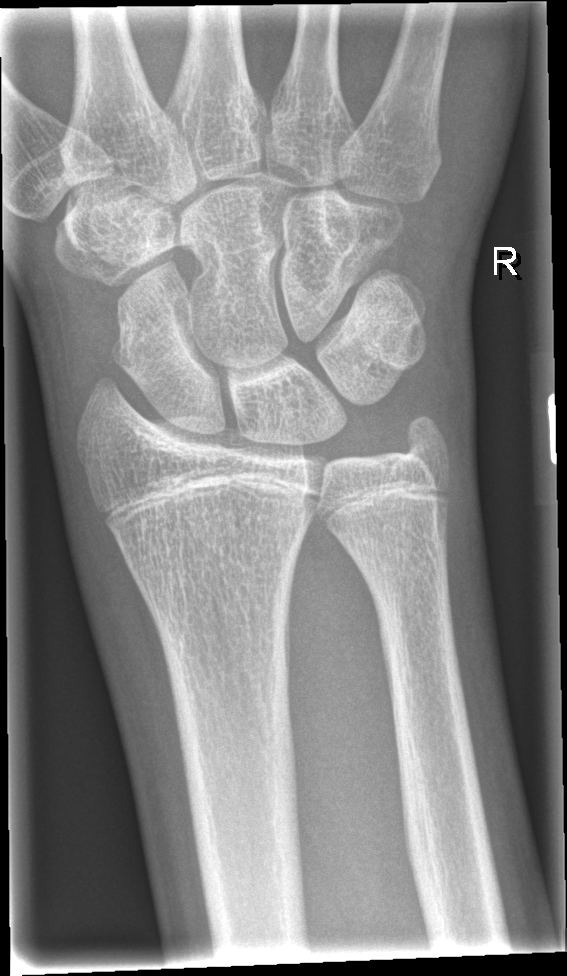

Rt plain radiograph of the wrist · AP · initial study · 81.6 mm image width.
• No fracture bounding box.